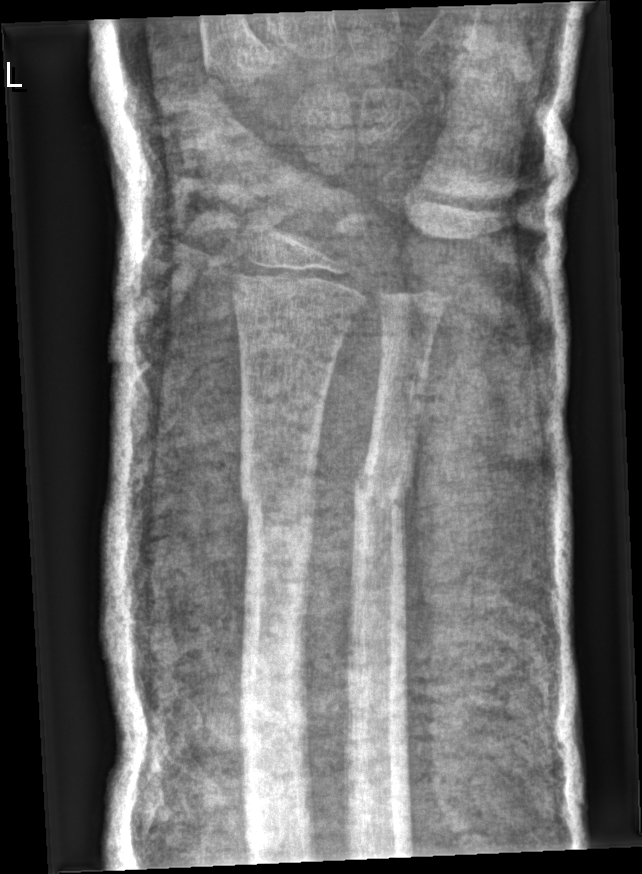

Left plain radiograph of the wrist | PA/AP | follow-up study
FINDINGS: AO code 22-D/2.1. Fracture identified at (237, 479, 319, 540), (352, 466, 414, 523).